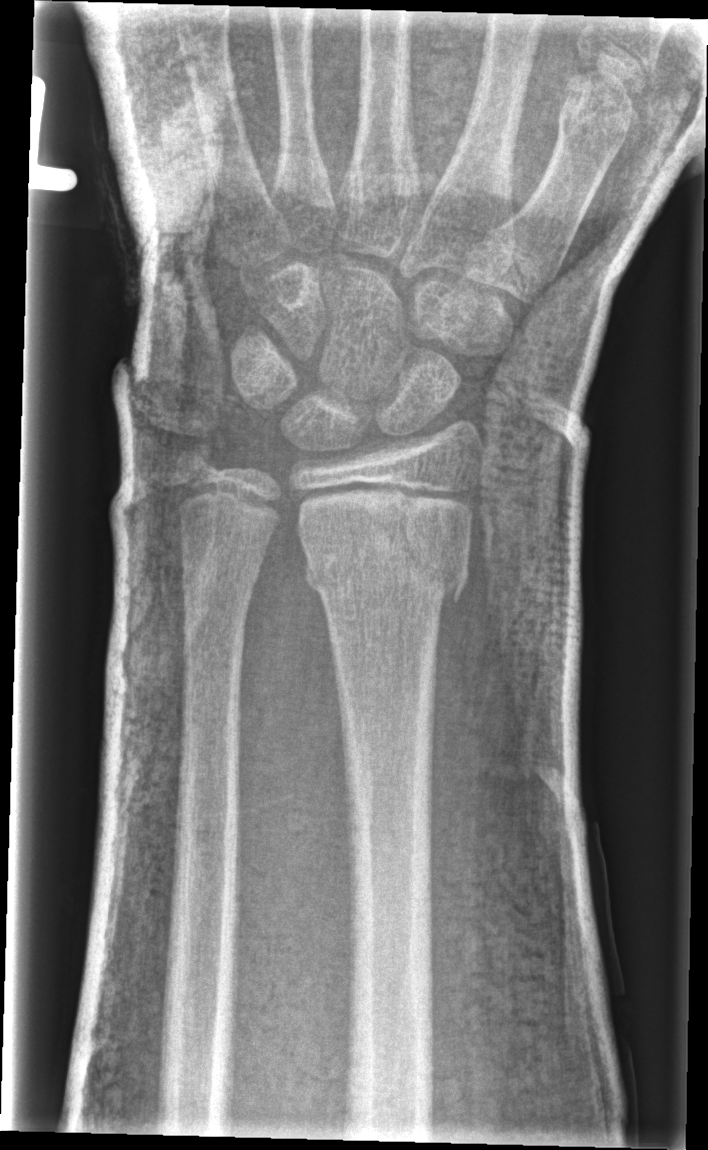 PA projection | Lt plain radiograph of the wrist | age 12.4 y, male
Boxes as x1,y1,x2,y2 (top-left / bottom-right, pixel units). AO/OTA classification: 23r-M/3.1; 23u-M/2.1; 23u-E/7. Three fractures at bbox(298, 508, 475, 615), bbox(178, 550, 269, 601), bbox(167, 414, 228, 478).